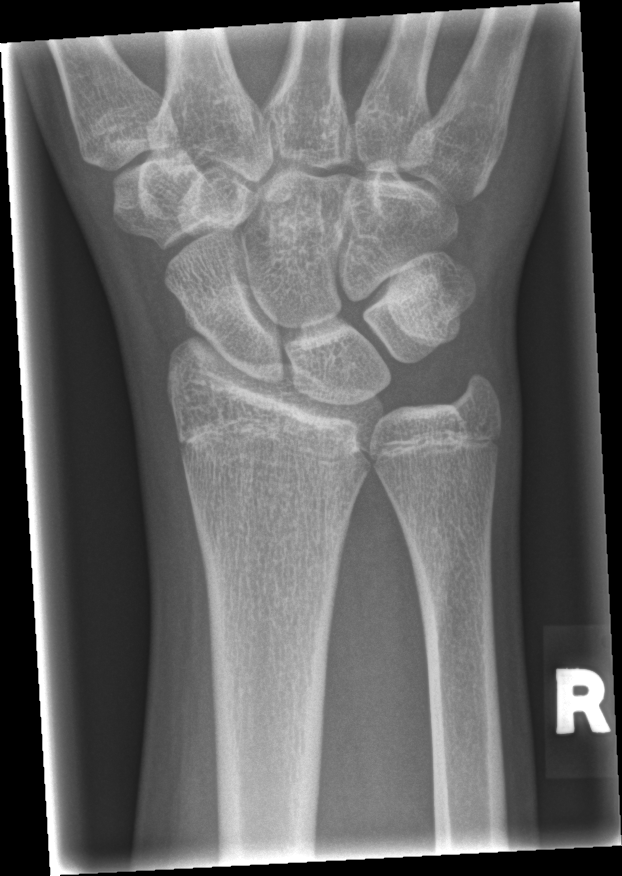 PA · right wrist plain radiograph of the wrist · Siemens —
No fracture annotation.